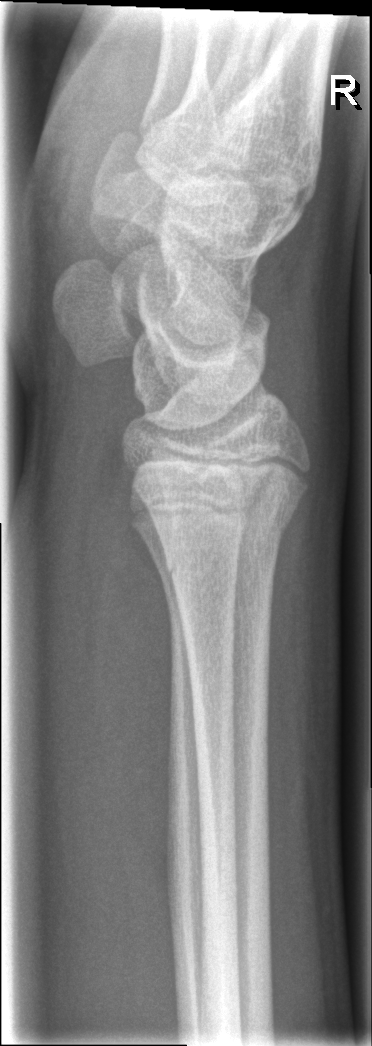

Right plain radiograph of the wrist · lat projection · age 12.6 y, boy · Siemens:
Fx: bbox(126, 462, 313, 557)
AO code: 23r-M/2.1; 23u-E/7